Lt wrist XR; frontal; pediatric patient (boy, age 14.8); image width 131.3 mm — 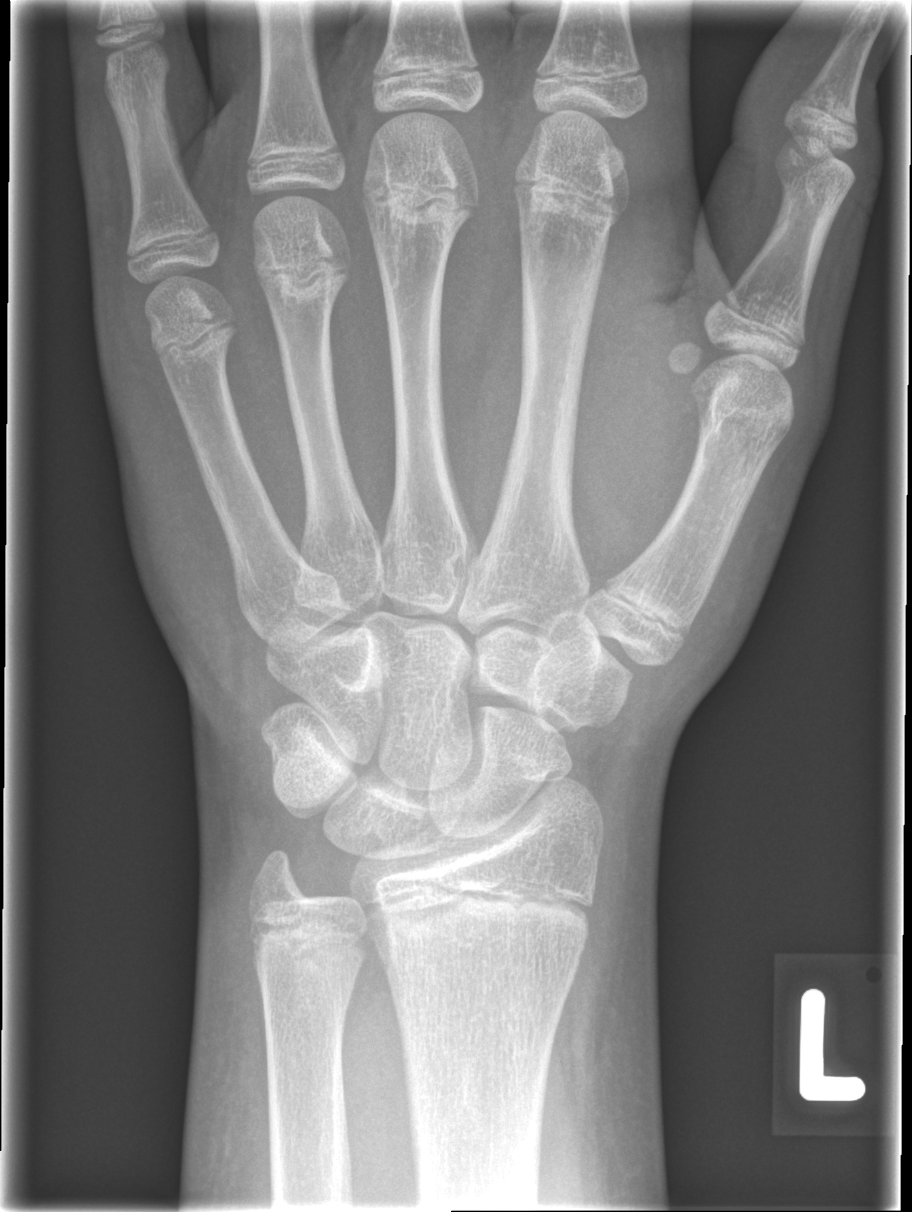

Findings: Fracture: none labeled.